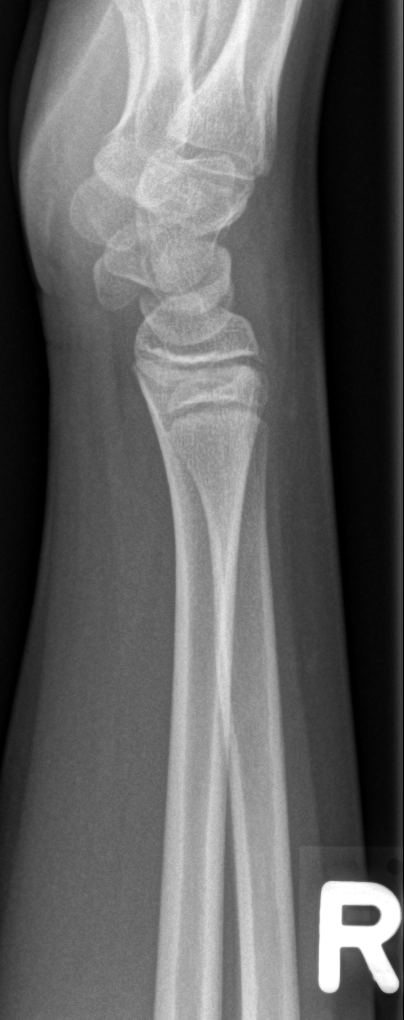

Lateral view · right wrist radiograph · girl, 12.2 yo —
FINDINGS — Fx: none.